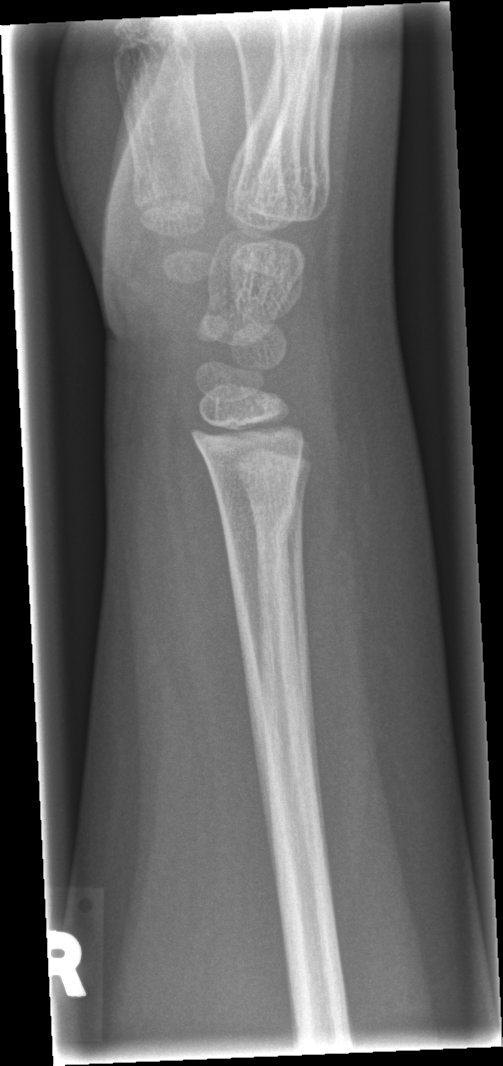 R wrist radiograph; lat projection; 7.3y M; 503 by 1066 pixels —
FINDINGS — (coordinates are [x1, y1, x2, y2] in image pixels) Pronator sign: bbox(167, 429, 249, 732). Soft tissue abnormality — bbox(300, 347, 437, 663). One bone fracture at bbox(219, 485, 301, 560). Fracture classified AO/OTA 23r-M/2.1.